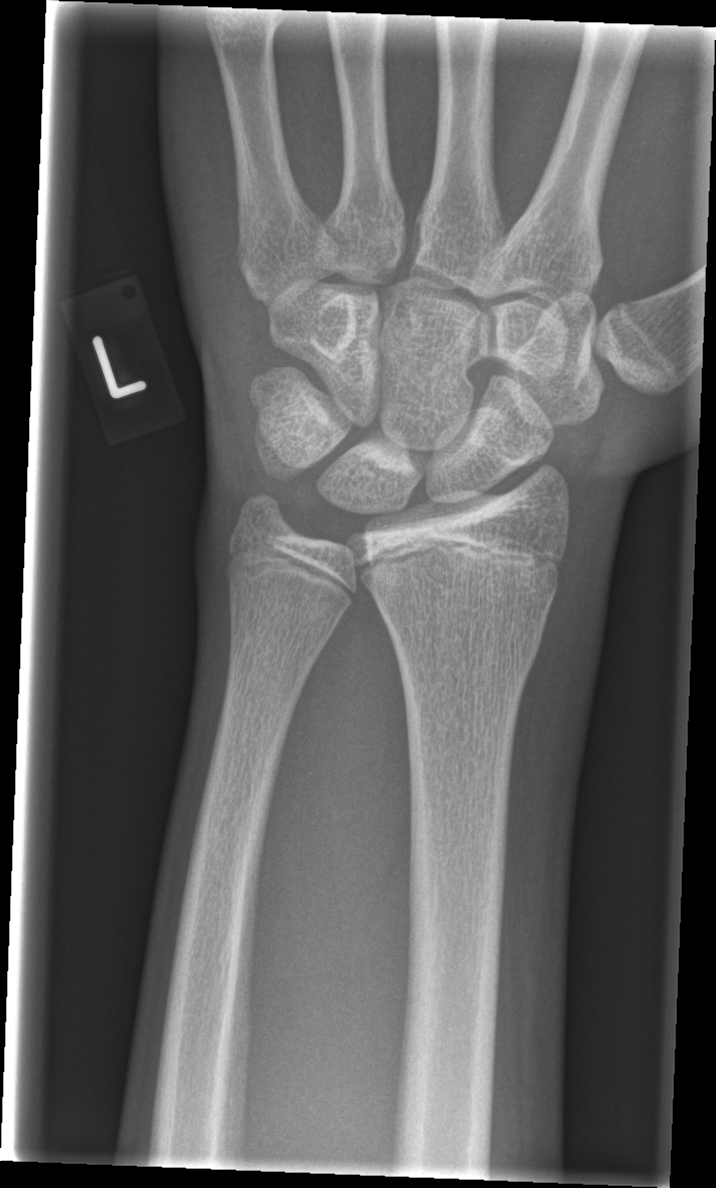 PA/AP projection, L wrist radiograph, 15.7-year-old male —
bone fracture = none labeled